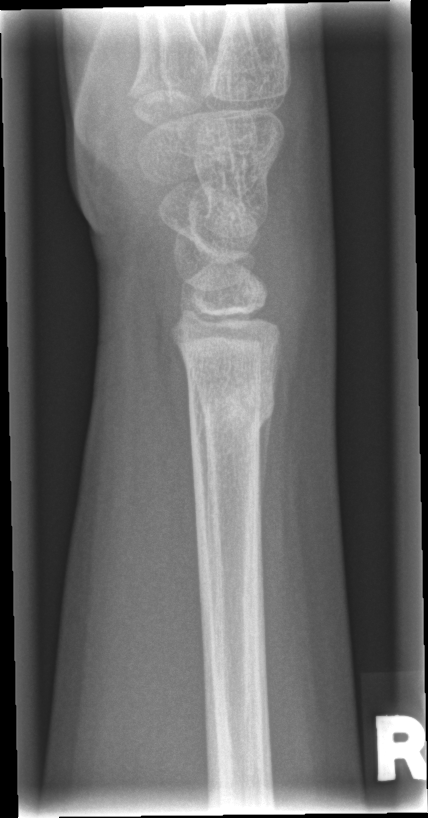 R wrist XR · lat projection · pediatric patient (female, age 7.4) · image 61.6 mm wide · 428x818.
{
  "_coords": "bounding boxes in image-pixel xyxy",
  "fracture": "184,378,279,442",
  "osteopenia": "present",
  "periostealreaction": "1 @ 256,409,273,521"
}